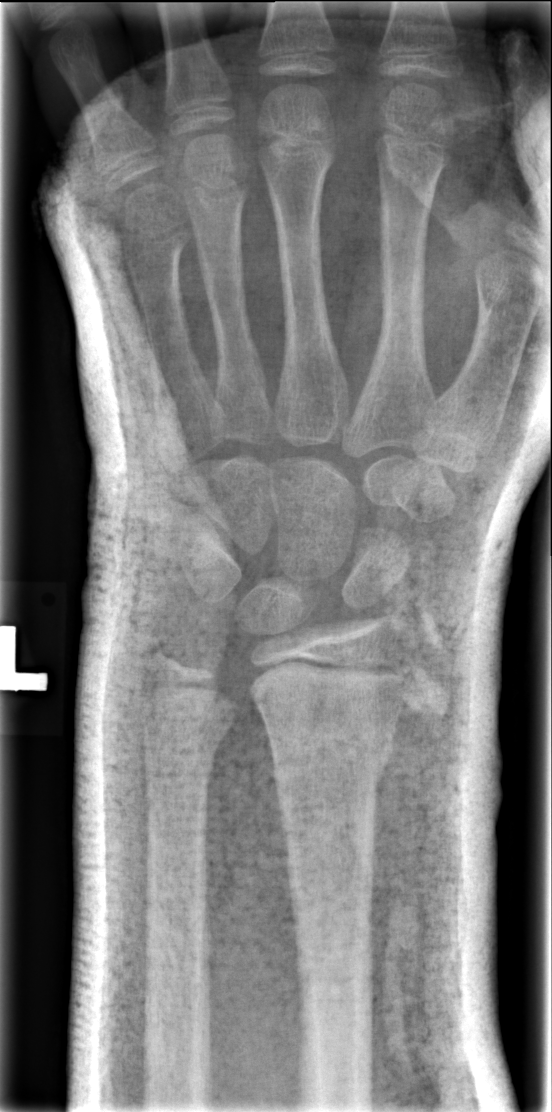
AP; left wrist plain film; girl, 8 yo:
* Bone fracture identified at (left=268, top=719, right=397, bottom=801); (left=138, top=720, right=226, bottom=786).